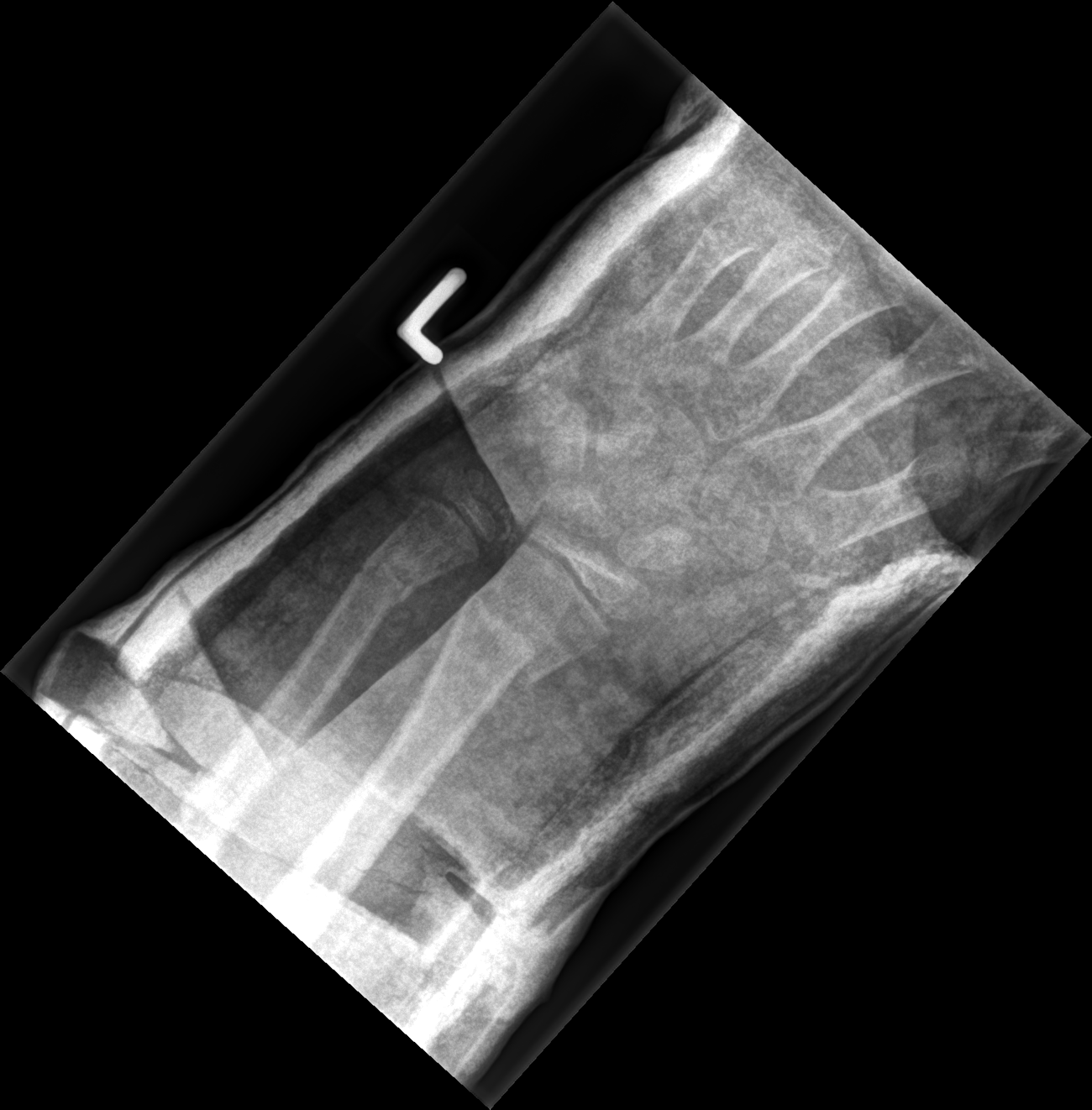

Posteroanterior, left wrist XR, 7.8y F, cast present, image width 187.2 mm:
Boxes as x1,y1,x2,y2 (top-left / bottom-right, pixel units). Fx identified at (459, 584, 547, 688); (352, 547, 423, 610). AO code 23-M/3.1; 23u-E/7.